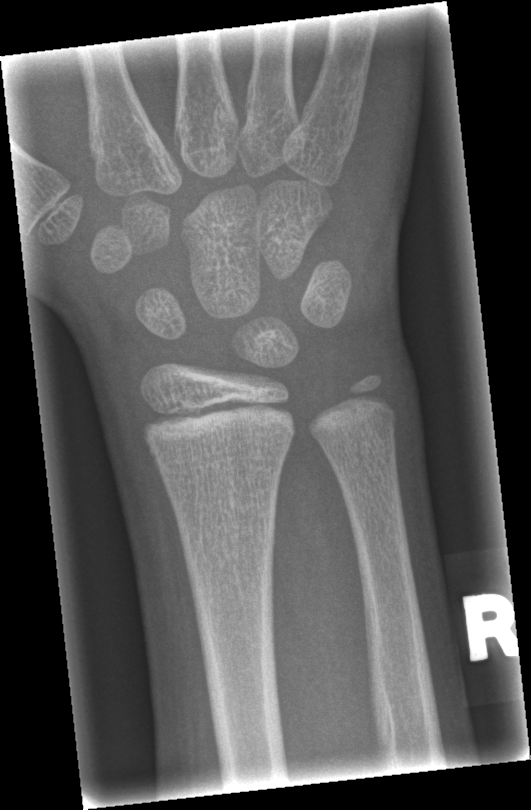
PA projection · Rt plain radiograph of the wrist · initial study · acquired on Siemens · 531x810.
One fracture at (left=177, top=512, right=280, bottom=568). AO/OTA classification: 23r-M/2.1.